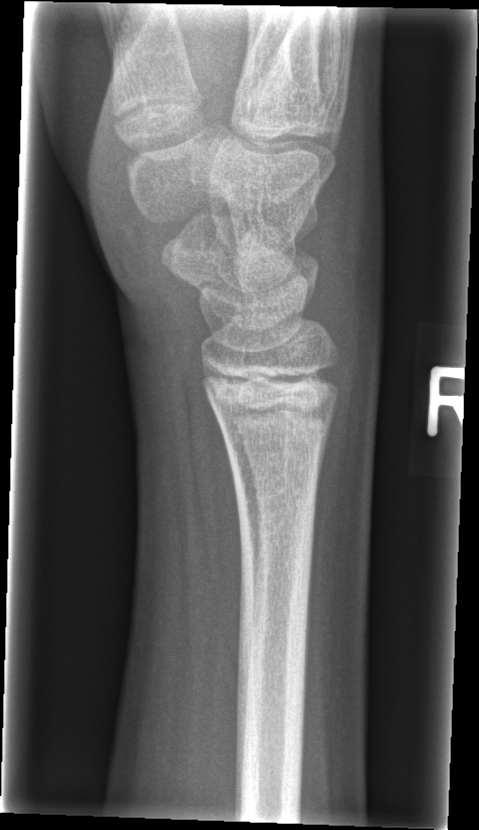

Lat projection; right pediatric wrist radiograph; pediatric patient (boy, age 12.3)
FINDINGS: Fx: none.